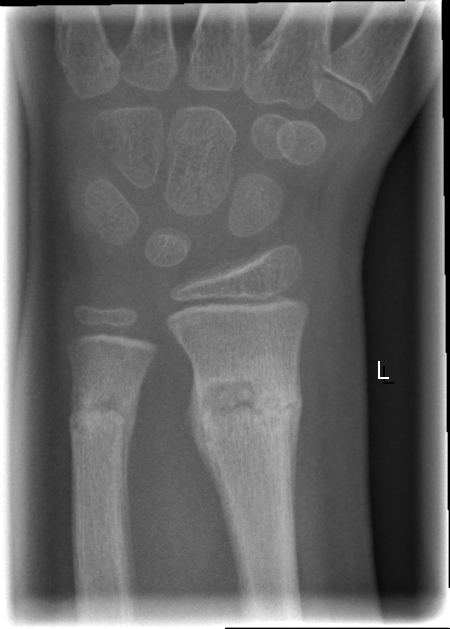
Posteroanterior | L wrist radiograph | pediatric patient (female, age 5.2) | acquired on Siemens
(pixel coordinates, top-left origin, xyxy)
Osteopenia = present
Periosteal new bone = [x1=182, y1=364, x2=253, y2=599] [x1=289, y1=323, x2=306, y2=530]
Bone fracture = 2 @ [x1=190, y1=364, x2=303, y2=448] [x1=66, y1=380, x2=140, y2=448]